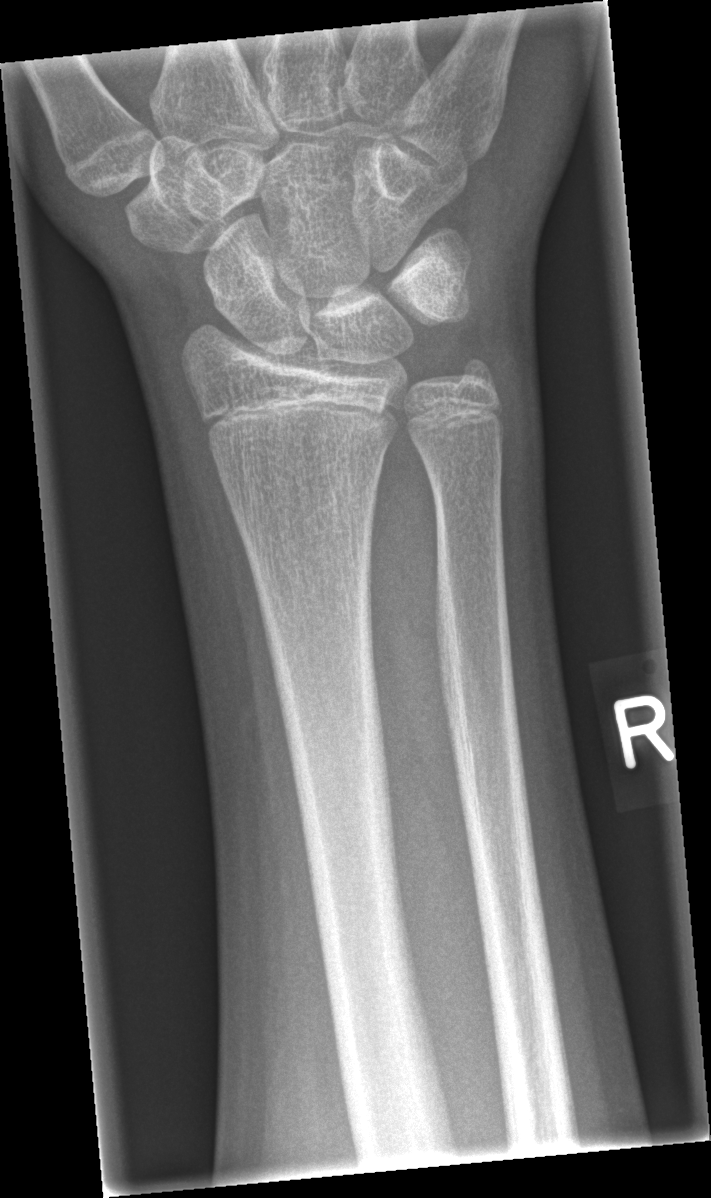
Frontal projection, right wrist pediatric wrist radiograph, girl, 12.9 yo, image width 102.4 mm —
- Fracture: none labeled.